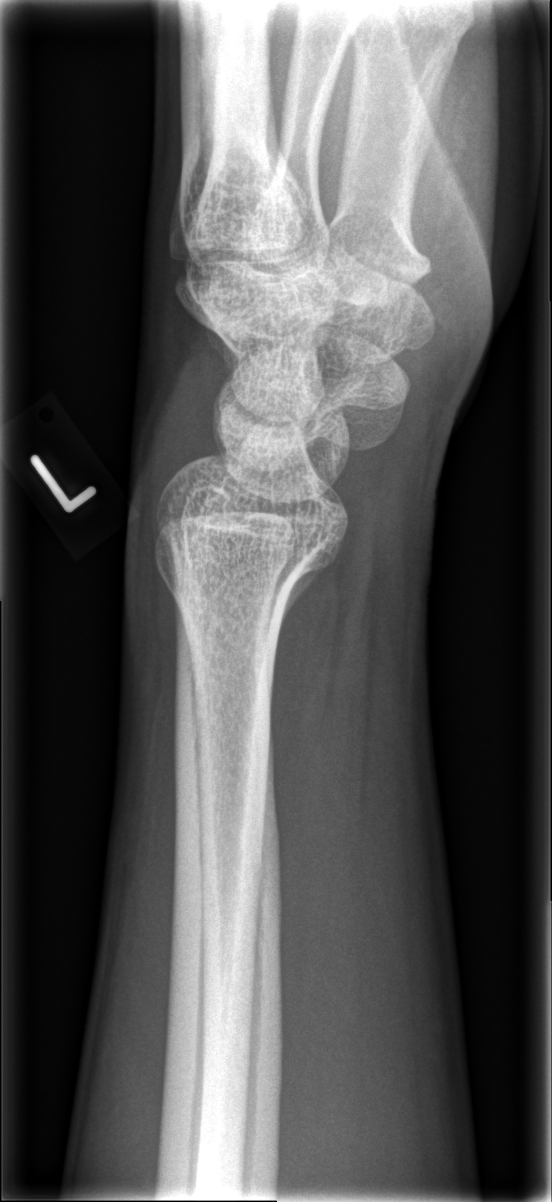
Lat; left wrist radiograph; 17.5y M; detector: Siemens.
Q: Is there a fracture?
A: No fracture annotation